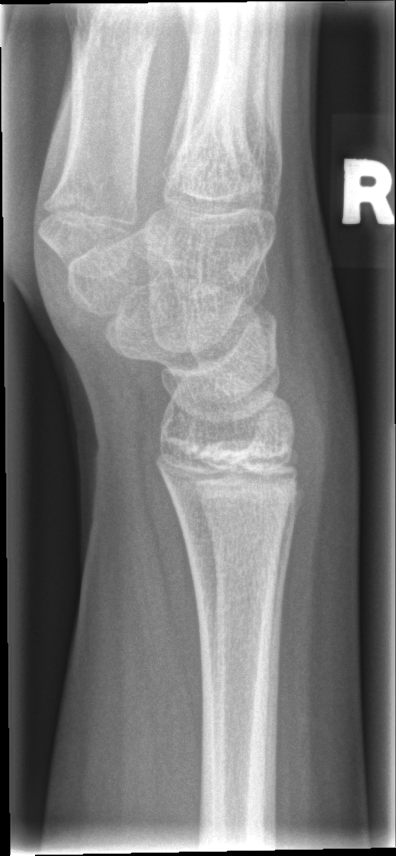
Lat; right wrist plain film; age 9.8 y, male; presentation radiograph; acquired on Siemens; 396 x 856 px.
Fracture: none labeled